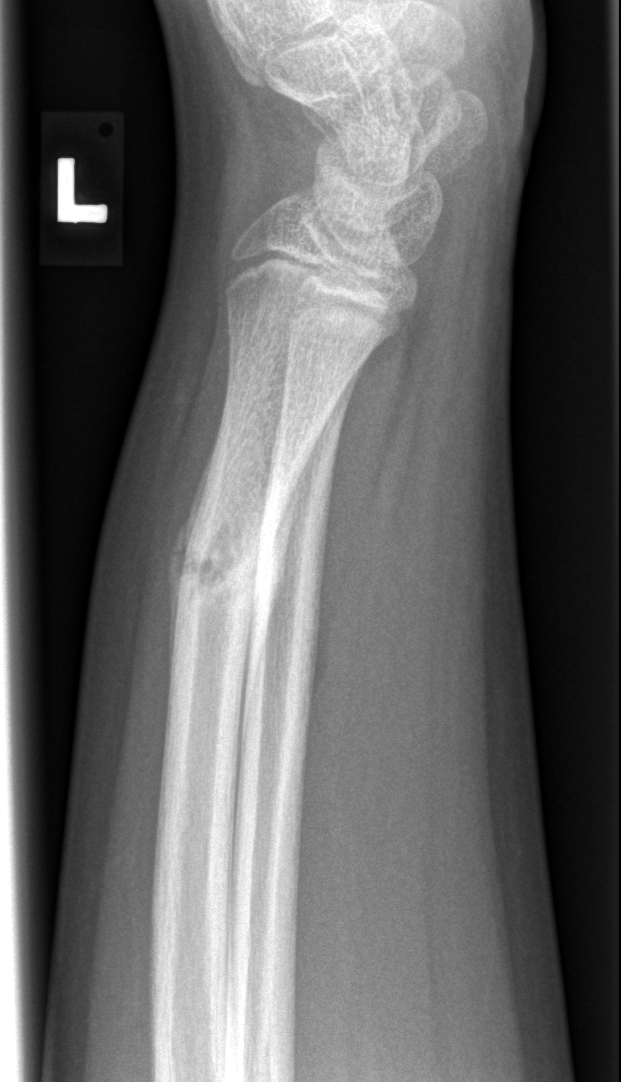
Left wrist plain film · lat view · 12.6-year-old boy.
Q: Locate any fractures.
A: Fracture identified at [x1=172, y1=536, x2=285, y2=610]
Q: Is there osteopenia?
A: Osteopenia
Q: AO code?
A: AO/OTA classification: 22r-D/4.1
Q: Locate any periosteal reaction.
A: Periosteal thickening: [x1=165, y1=431, x2=218, y2=700]